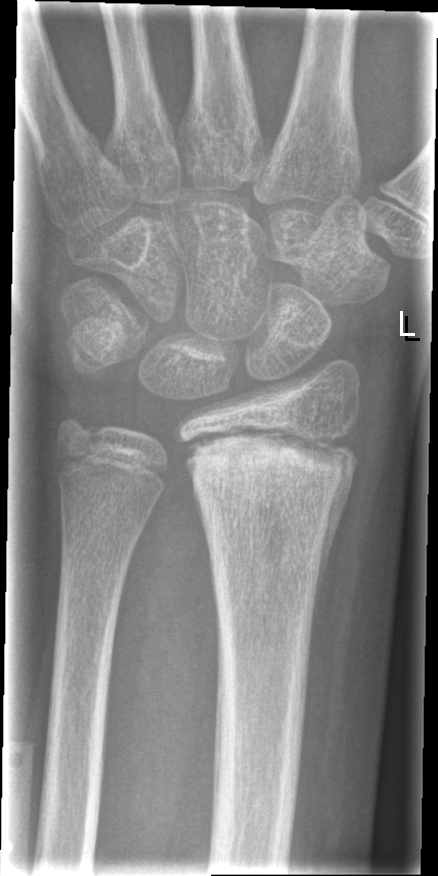

Left wrist XR; frontal view; age 13.3 y, male; acquired on Siemens; image size 438x876 —
Reduced bone mineral density. Two bone fractures at bbox(183, 424, 358, 575); bbox(51, 414, 105, 466). Periosteal thickening: bbox(309, 447, 356, 646).